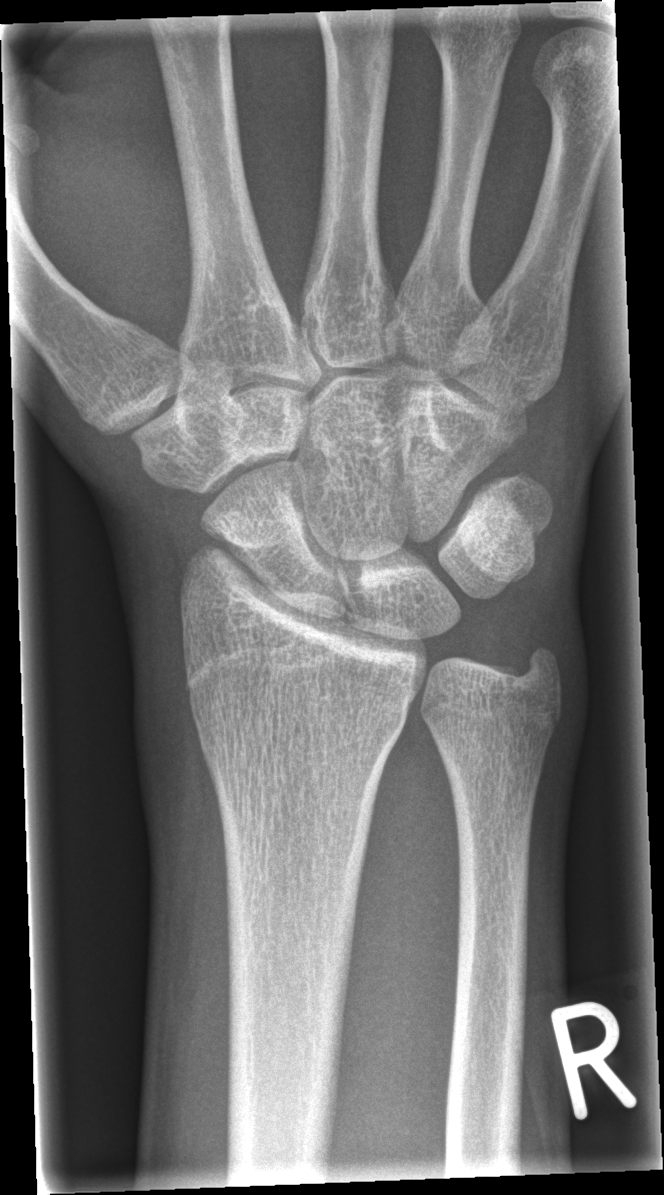 R plain radiograph of the wrist | frontal.
Bone fracture = none labeled